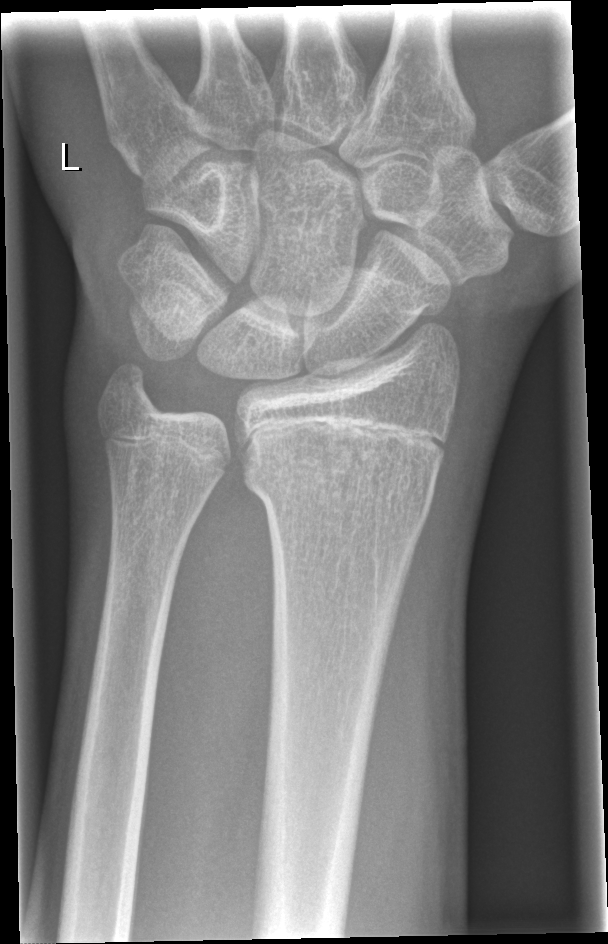

Frontal view · left wrist XR · age 15.2 y, boy
AO classification = 23r-M/2.1
bone fracture = bbox(243, 456, 437, 530)